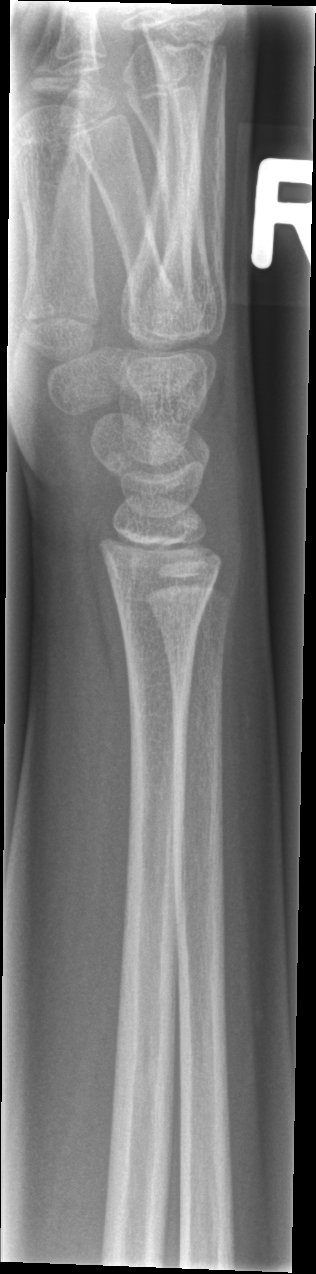 Lat projection; right wrist plain radiograph of the wrist; 8.6y F —
  fracture: 111 582 216 645